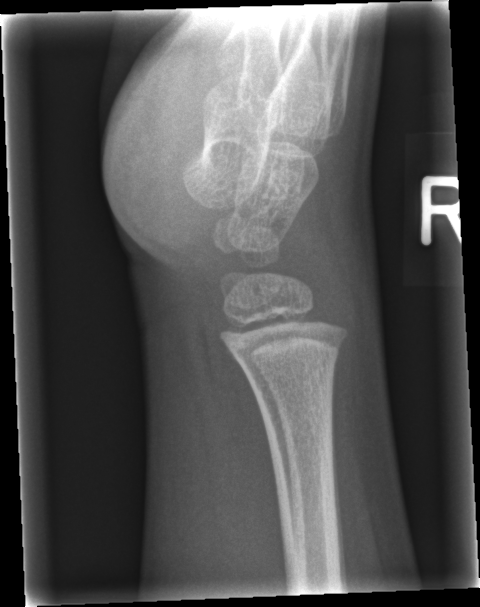
Rt pediatric wrist radiograph | lat view:
Findings: (pixel coordinates, top-left origin, xyxy) Bone fracture — 229 312 355 375. AO/OTA classification: 23r-M/2.1.